Lateral projection | pediatric wrist radiograph.

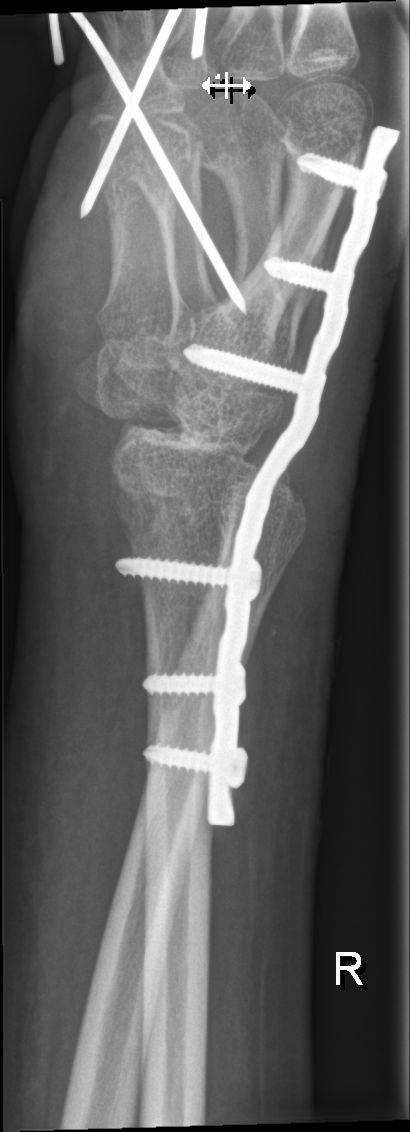
Findings: (coordinates are [x1, y1, x2, y2] in image pixels) Two hardware at (left=113, top=119, right=402, bottom=830) (left=47, top=6, right=251, bottom=317). No Fx annotated.